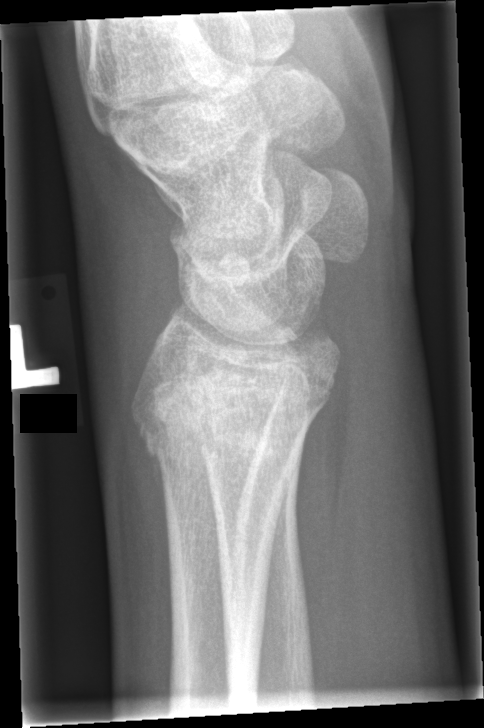

Left pediatric wrist radiograph, lateral view, follow-up study, image 69.7 mm wide:
Bone fracture = 1 @ [x1=129, y1=394, x2=317, y2=492]
Osteopenia = present
AO code = 23r-M/3.1; 23u-E/7